Lateral projection, left wrist X-ray, 10.7-year-old female, initial study, 431 x 686 px.

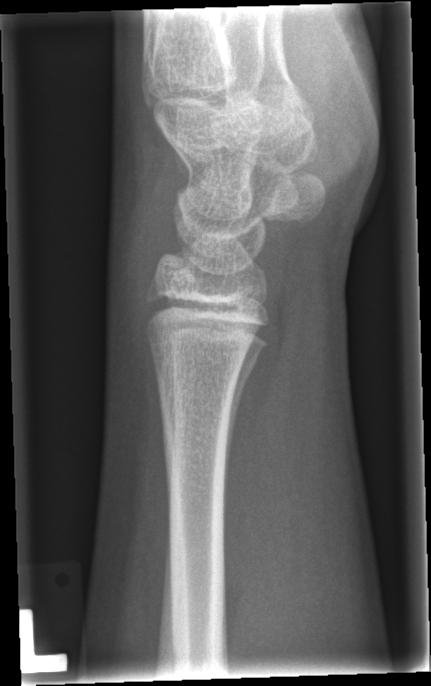 No fracture labeled.